Lat projection, left plain radiograph of the wrist.
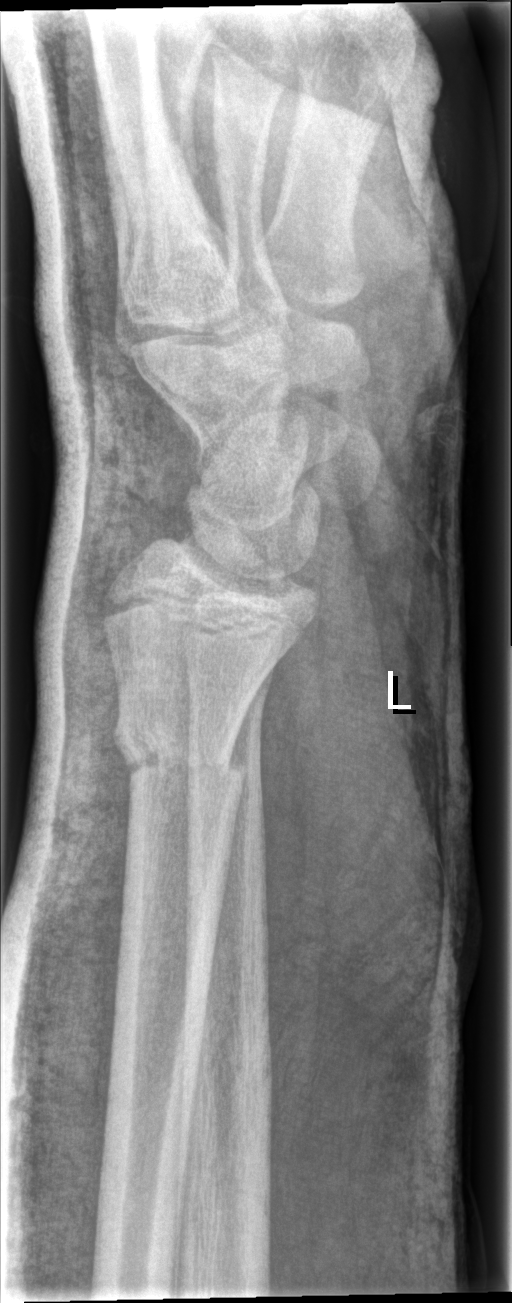   ao: 23r-M/3.1
  fracture: 1 @ (111, 706, 252, 796)